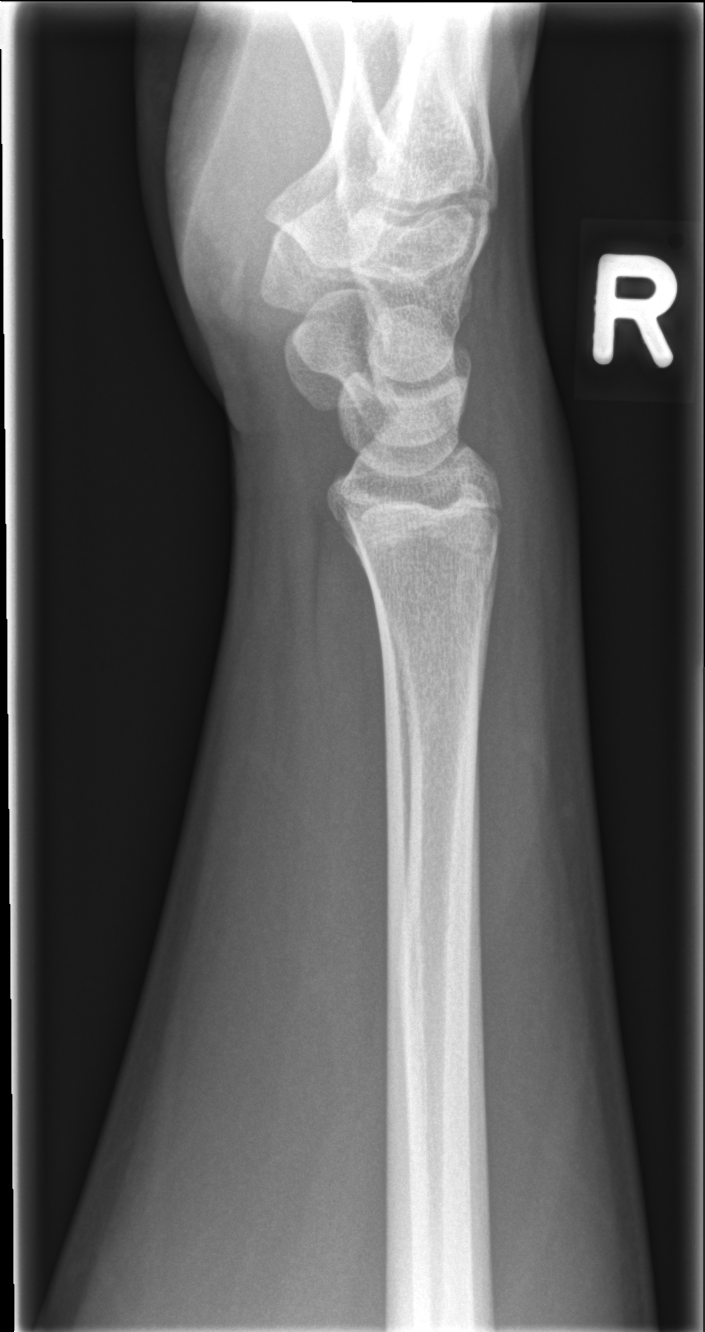 Right wrist plain film | lateral | age 15.8 y, boy:
FINDINGS — No Fx annotated. Soft-tissue finding — <475,289>-<590,714>.